Rt plain radiograph of the wrist; PA view; boy, 9.1 yo; image 84.7 mm wide: 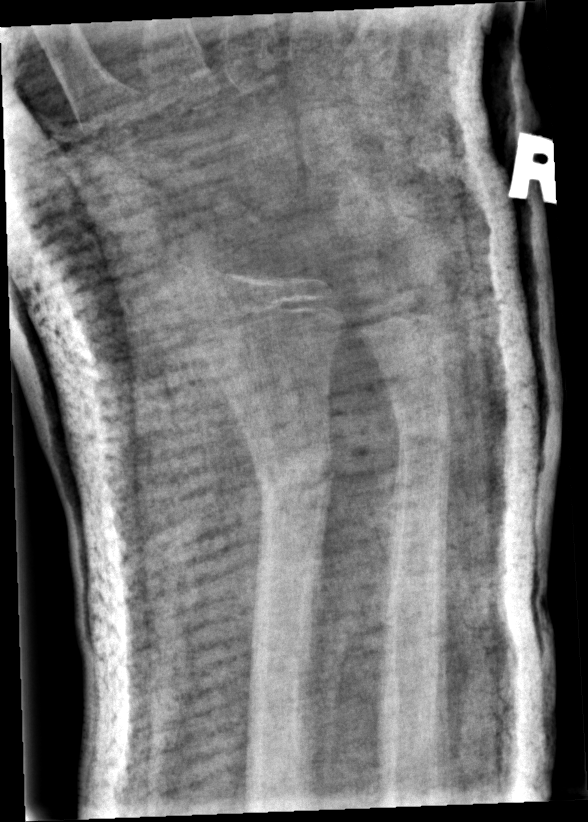   # boxes as x1,y1,x2,y2 (top-left / bottom-right, pixel units)
  fracture: 2 @ [x1=250, y1=438, x2=338, y2=514] [x1=391, y1=406, x2=455, y2=470]
  ao: 23-M/3.1